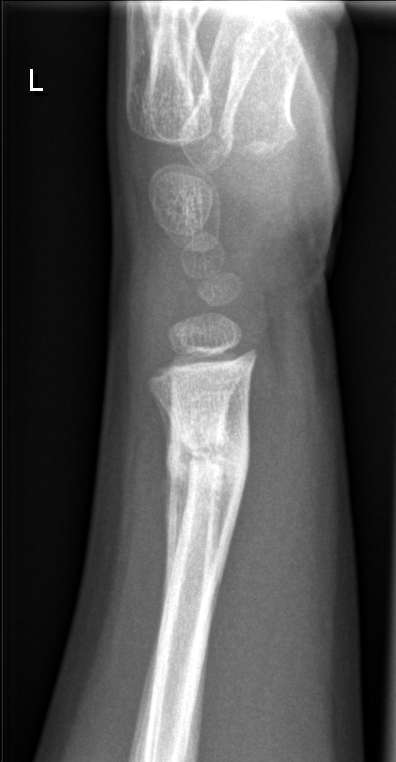
Lateral · L pediatric wrist radiograph · age 6.7 y, male · acquired on Siemens.
osteopenia = present
fracture = 1 @ [x1=158, y1=413, x2=255, y2=500]